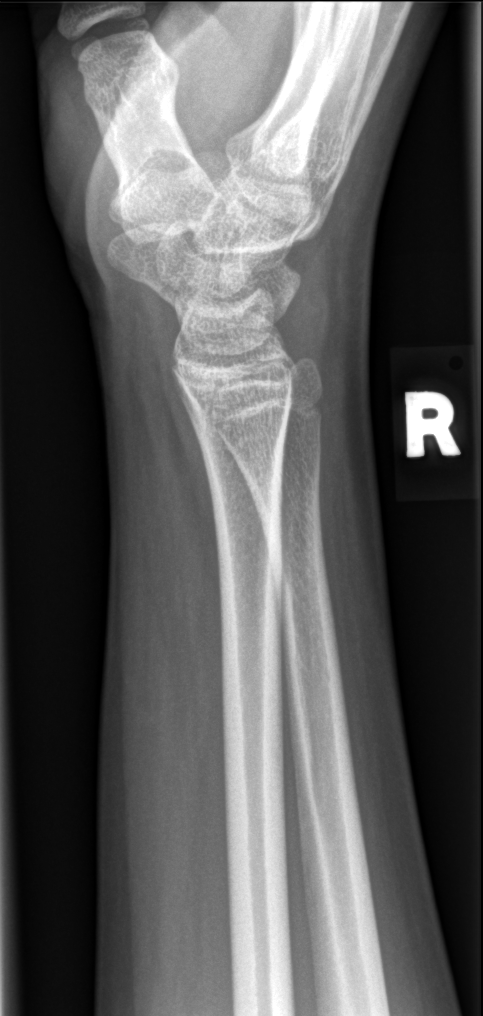 Lat view · right wrist X-ray · detector: Siemens.
No Fx annotated.